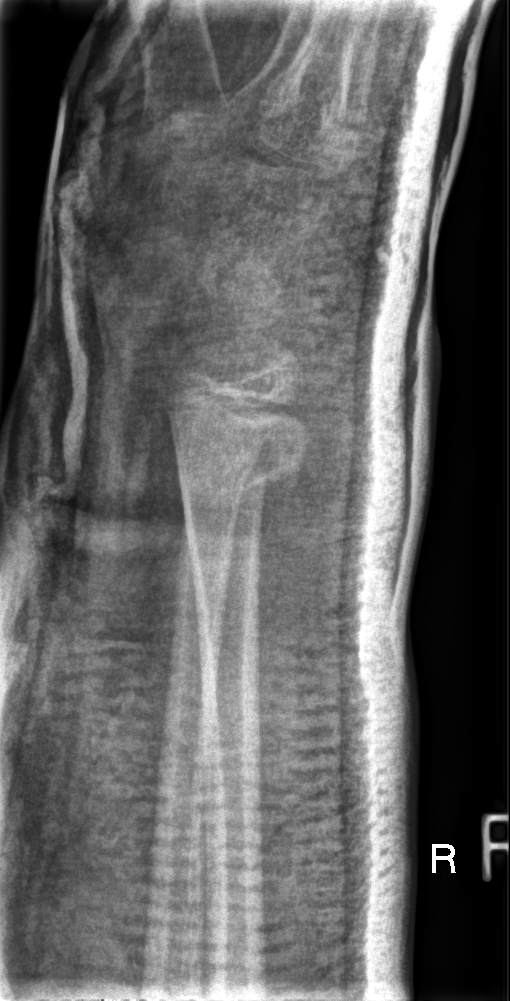
R wrist radiograph | lateral projection | male, 10.2 yo | cast in situ
* One bone fracture at [172, 435, 309, 510].